Lateral; R plain radiograph of the wrist; imaged through cast: 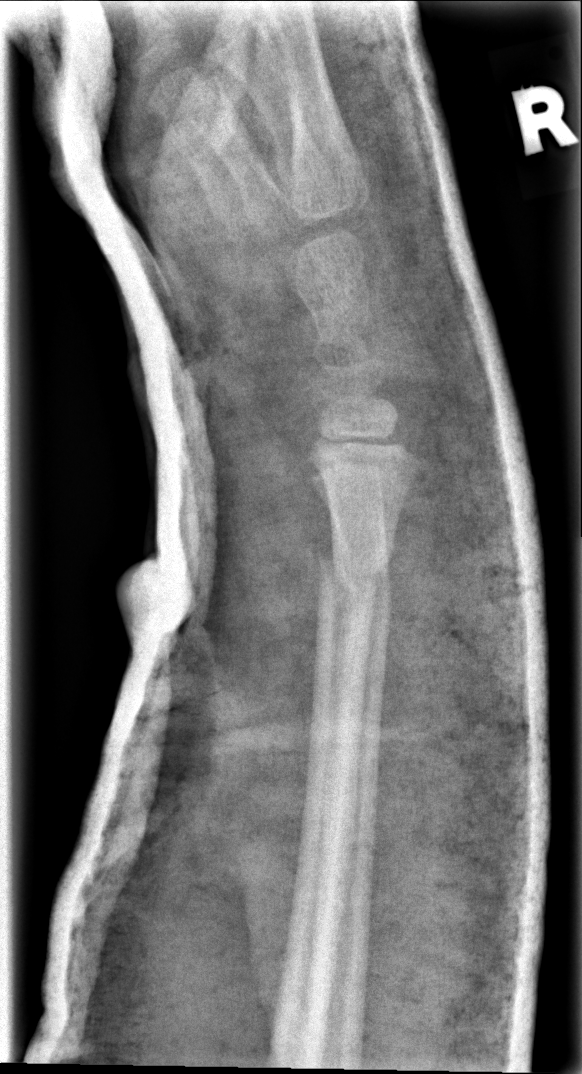 Findings: Fracture classified AO/OTA 23-M/3.1. Bone fracture — [x1=313, y1=547, x2=396, y2=599].